Lateral view, left wrist plain film, 8.3-year-old girl, index exam, 94.6 mm image width.
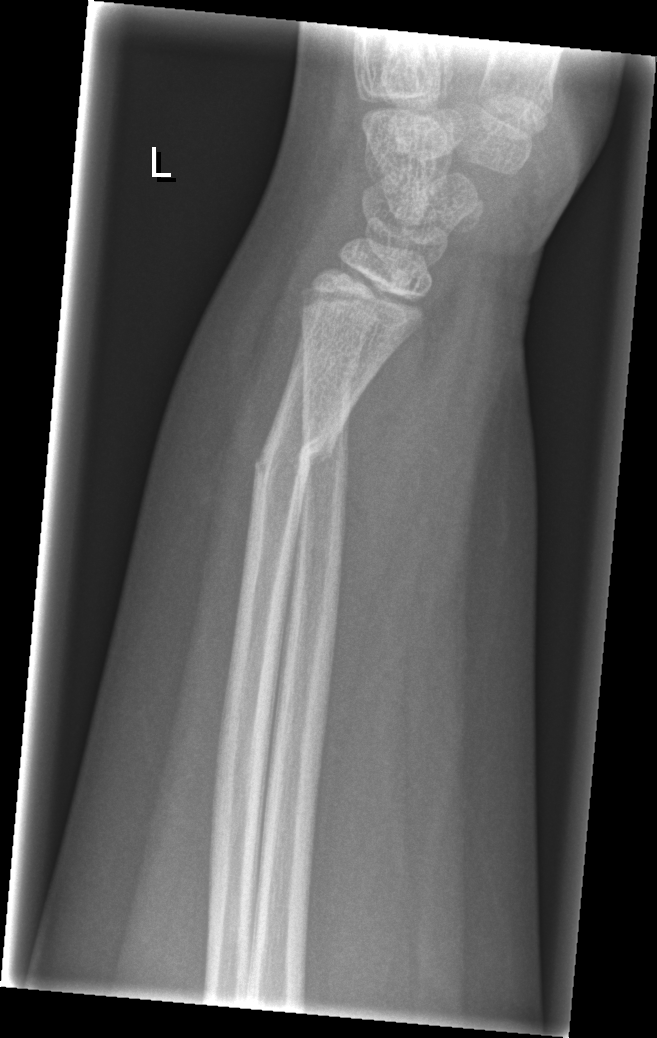 AO code: 23-M/2.1
fracture: (246, 419, 343, 502)